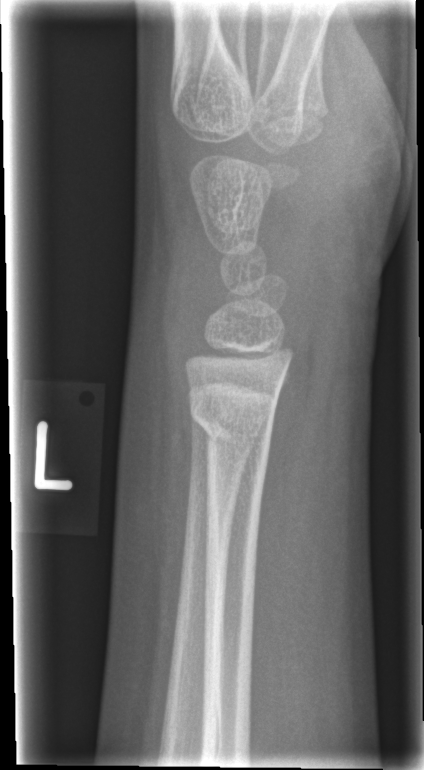

Left plain radiograph of the wrist; lat view; 61.1 mm image width.
Fracture: <185,395>-<275,455>.